PA/AP view · left wrist radiograph · image size 595x1186. 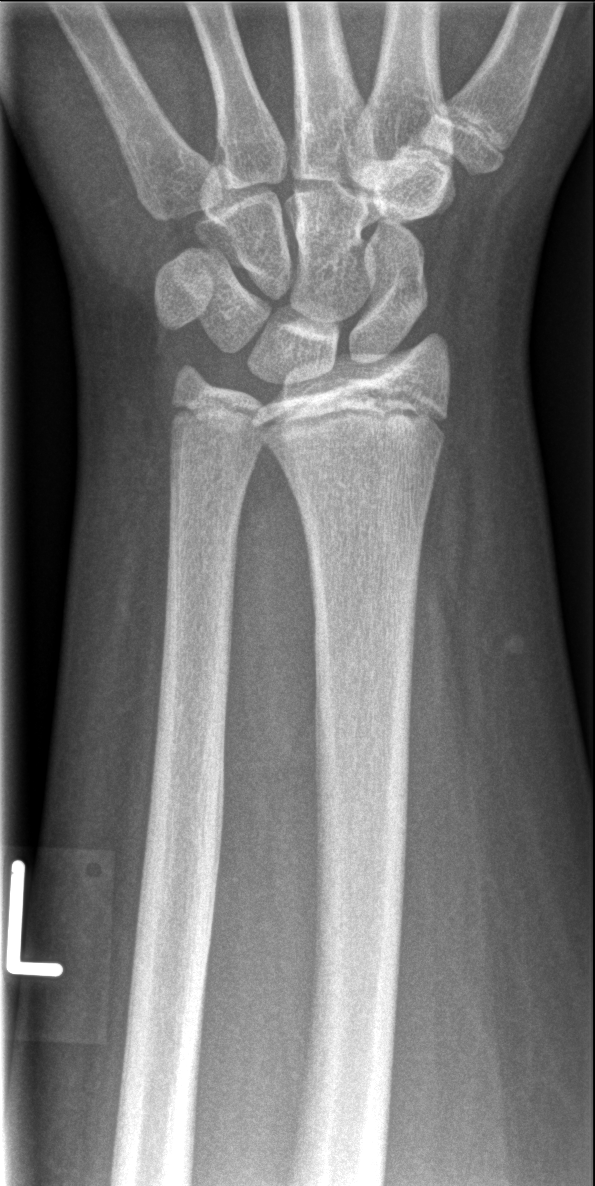
Fx = none labeled